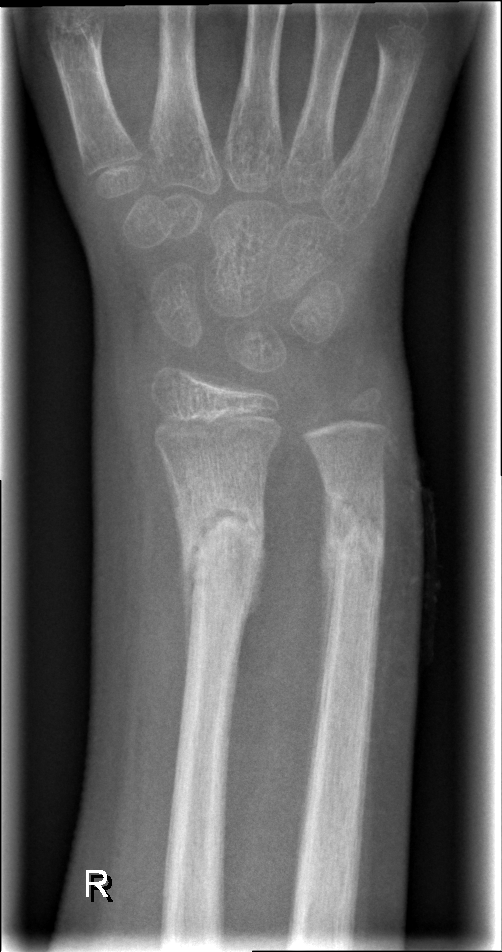

R plain radiograph of the wrist, PA/AP, subsequent exam —
FINDINGS — (coordinates are [x1, y1, x2, y2] in image pixels) Three periosteal reaction at 301 480 335 822
  159 449 197 679
  243 531 266 629. AO/OTA classification: 23-M/3.1. Osteopenic. Fx: 170 526 271 607
  320 519 388 588.